Right wrist pediatric wrist radiograph, AP, 17.9-year-old male.
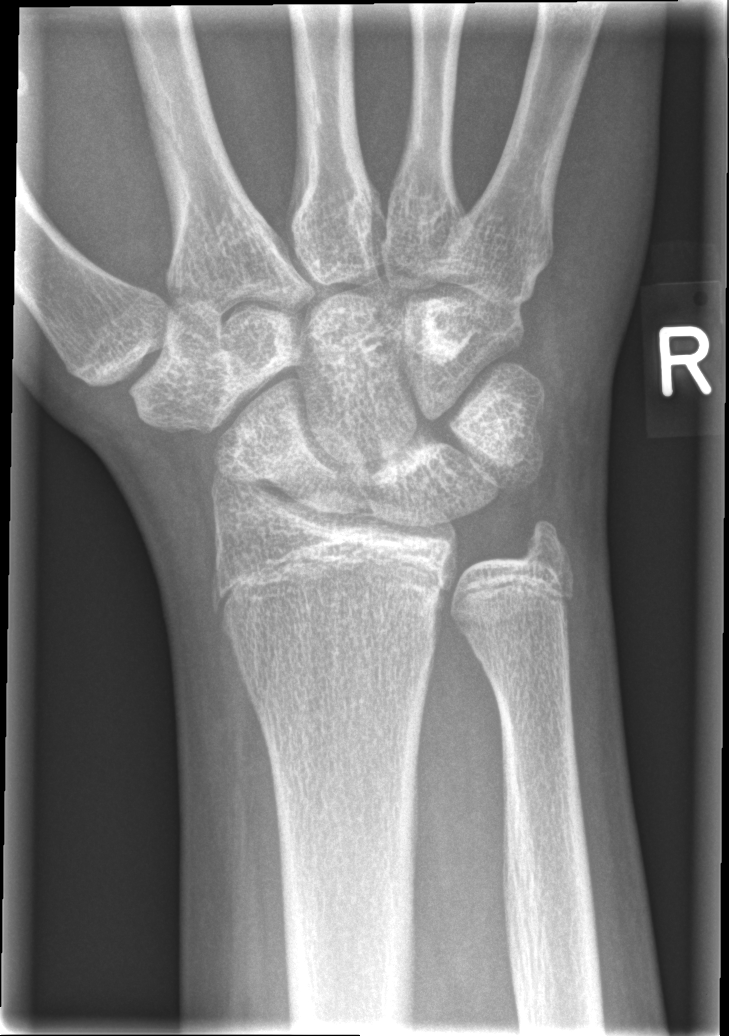
- No fracture annotation.